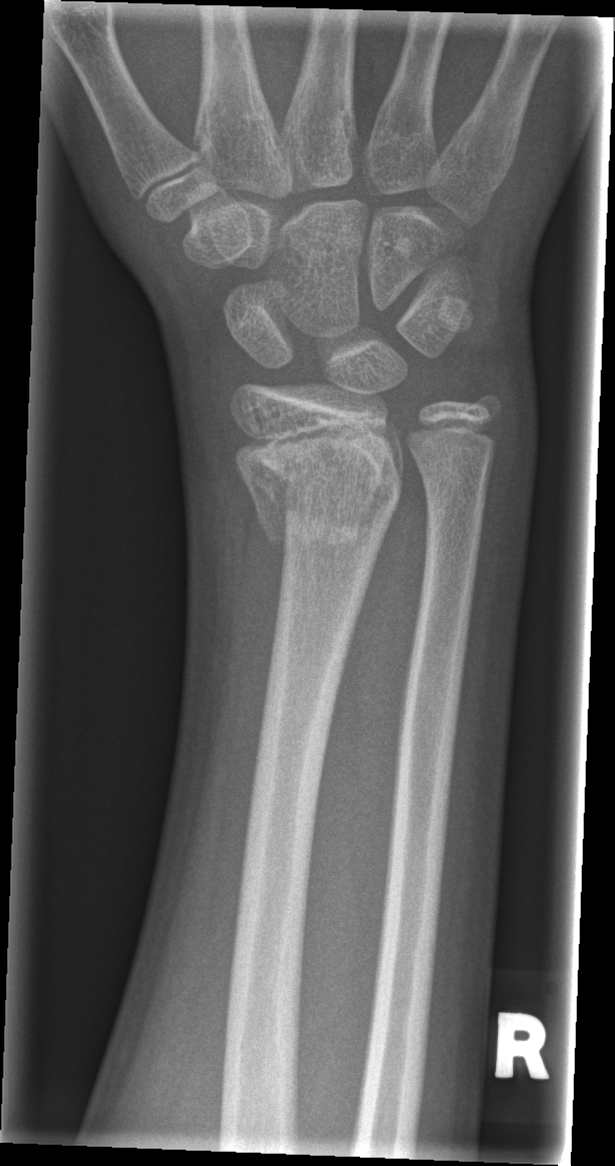

AP view, right wrist X-ray, age 11.7 y, boy —
(boxes as x1,y1,x2,y2 (top-left / bottom-right, pixel units))
Fx: 238 442 406 547
AO/OTA: 23r-M/3.1